Right pediatric wrist radiograph; posteroanterior; 16.5y F; acquired on Siemens:

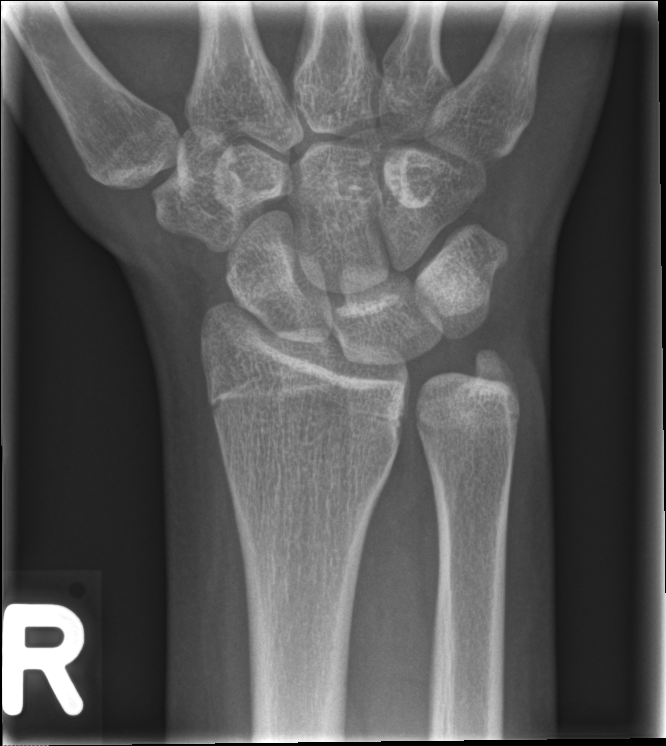

No fracture annotation.